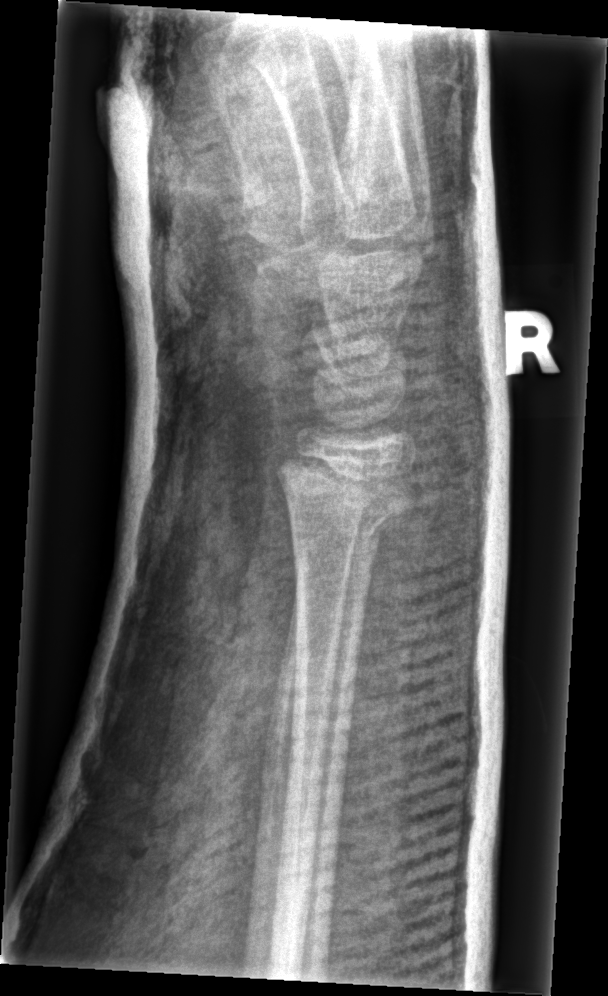

Lat view; right wrist radiograph —
AO code = 23r-M/2.1
fracture = 274 448 414 540